AP view; left pediatric wrist radiograph; female, 6.2 yo; subsequent exam. 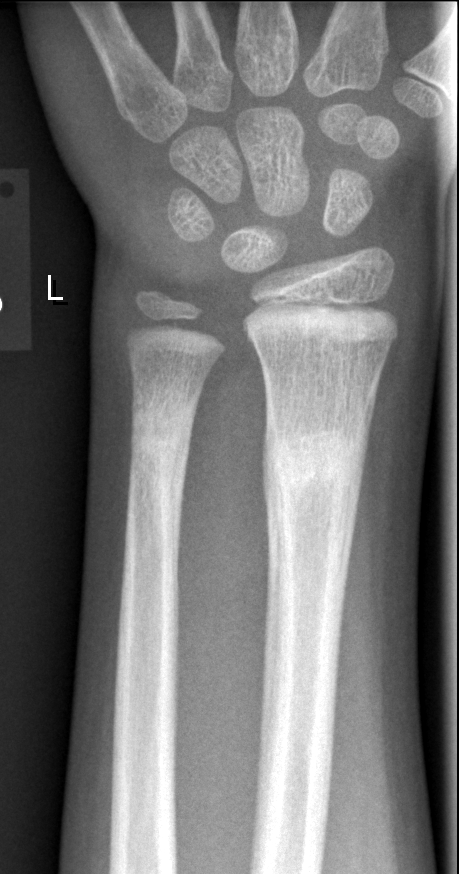 FINDINGS — AO code 23-M/3.1. Fractures — (260, 423, 372, 506) (125, 383, 195, 499).